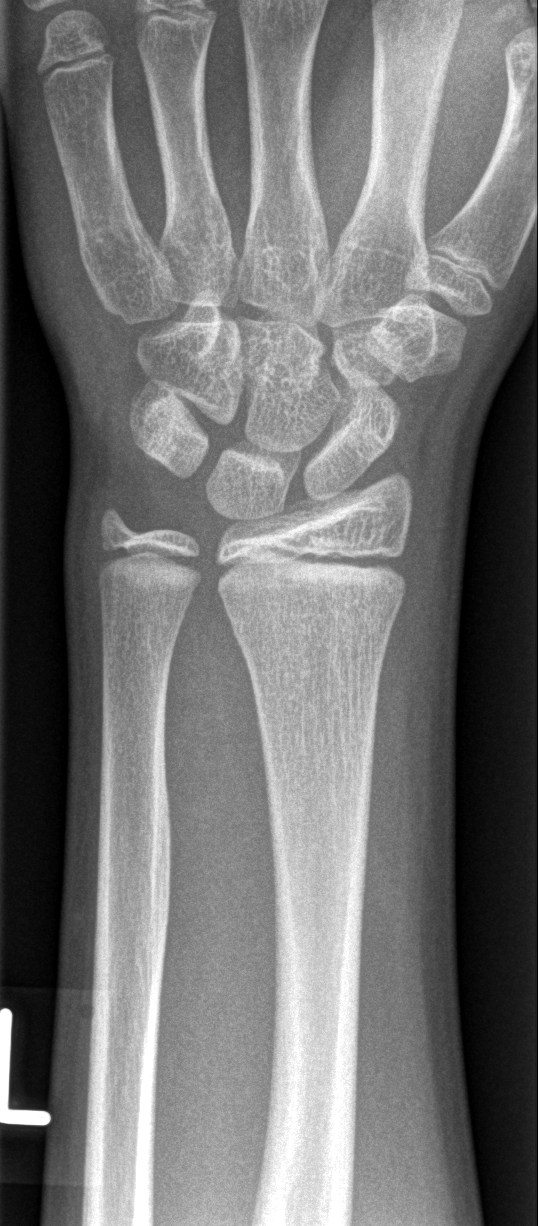
Frontal projection · L wrist X-ray · Siemens.
# boxes as x1,y1,x2,y2 (top-left / bottom-right, pixel units)
ao: 23r-M/2.1
fracture: 1 @ (left=228, top=598, right=401, bottom=653)